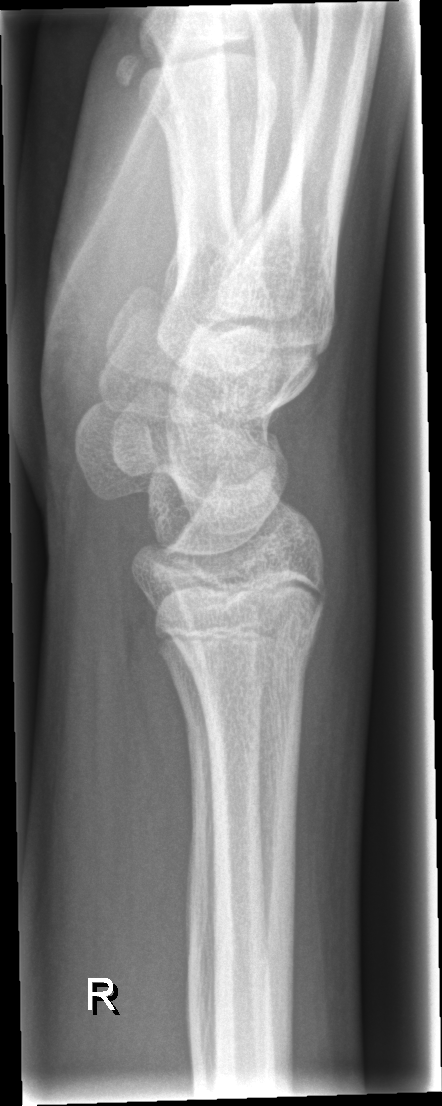
R wrist X-ray; lateral; pediatric patient (male, age 14.3)
(bounding boxes in image-pixel xyxy)
Q: Locate any fractures.
A: Fracture identified at bbox(184, 620, 324, 693)
Q: AO code?
A: Fracture classified AO/OTA 23r-M/2.1